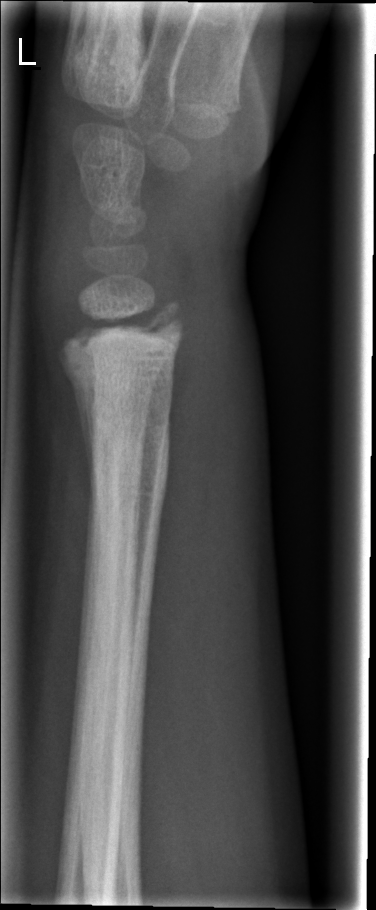
Lat view; left wrist plain radiograph of the wrist; 4.8y F
AO classification: 23r-E/2.1; 23r-M/2.1
Osteopenia: present
Fracture: <56,295>-<189,394>, <83,408>-<177,539>